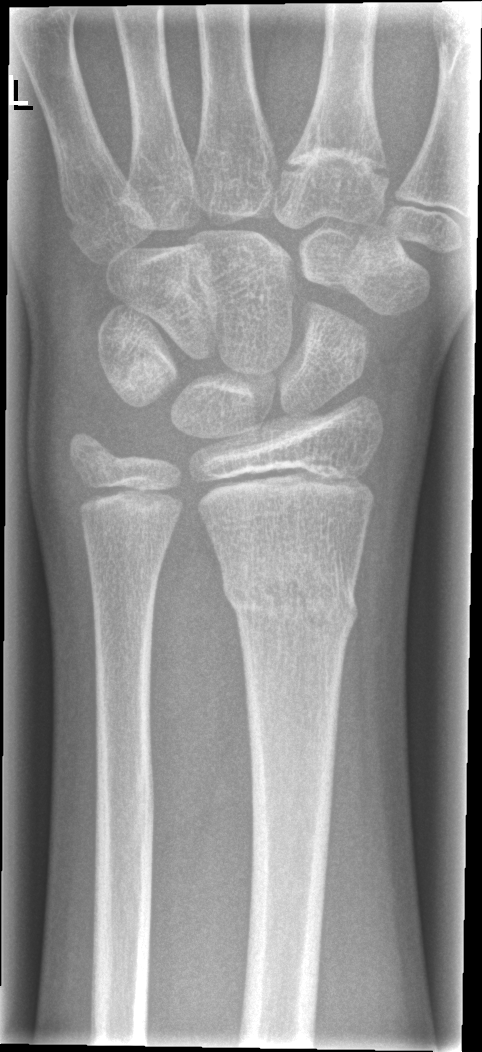 Left wrist pediatric wrist radiograph · AP projection.
• Two Fx at bbox(220, 549, 361, 643); bbox(63, 422, 121, 485).